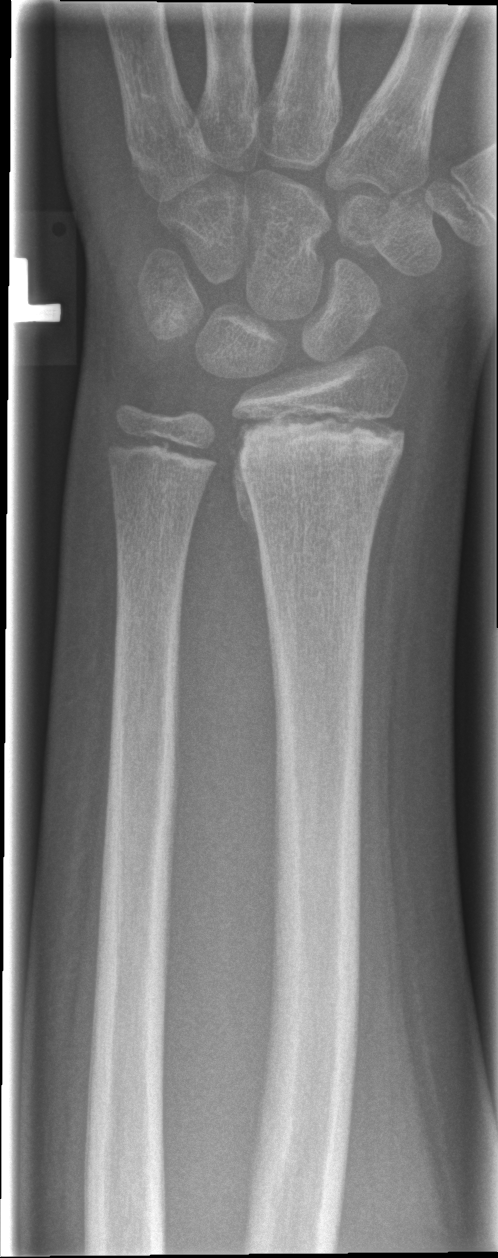

Posteroanterior view · left wrist radiograph · age 11.1 y, male.
Decreased bone density (osteopenia). One bone fracture at [x1=232, y1=407, x2=407, y2=529].